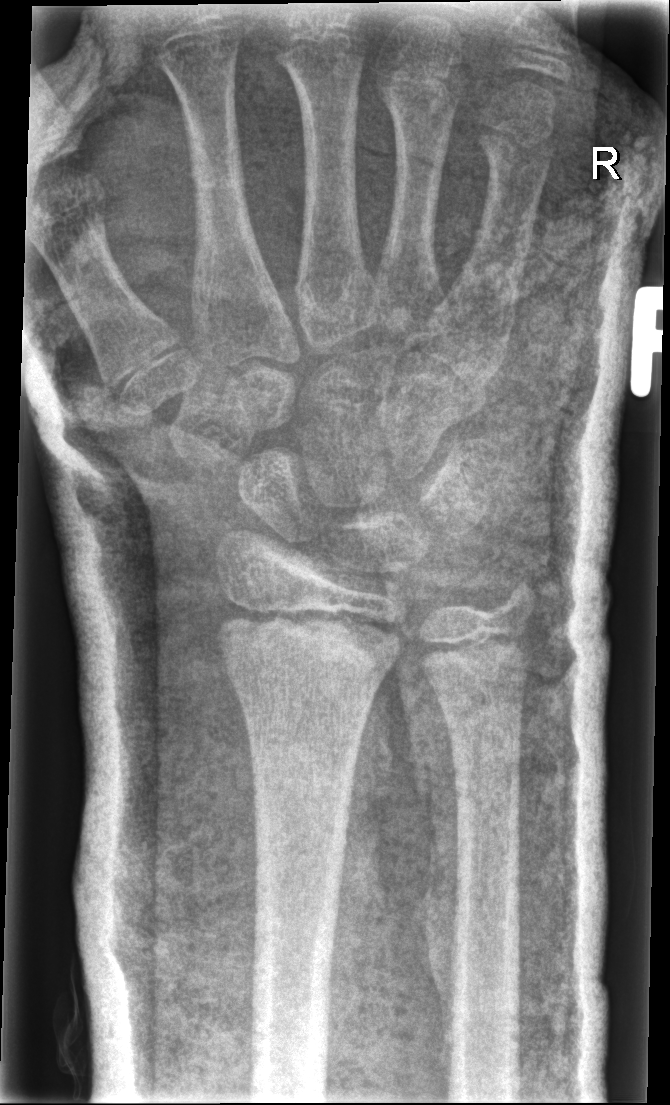

Right wrist X-ray, PA projection, 11.4y M, imaged through cast.
AO/OTA classification: 23r-E/2.1.
Fracture — [215, 608, 401, 697].